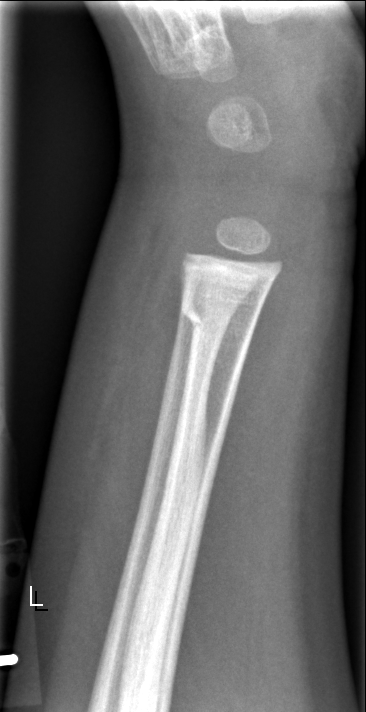 Left wrist X-ray · lateral · 2.4-year-old male:
(coordinates are [x1, y1, x2, y2] in image pixels)
Fracture = [176, 284, 265, 343]